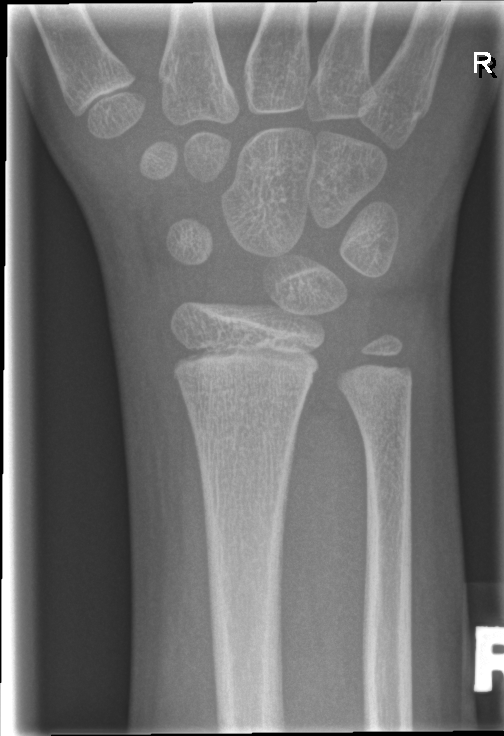
PA, right wrist X-ray, 9.3-year-old boy, initial study, 504x736 —
Q: Fracture present?
A: No fracture labeled